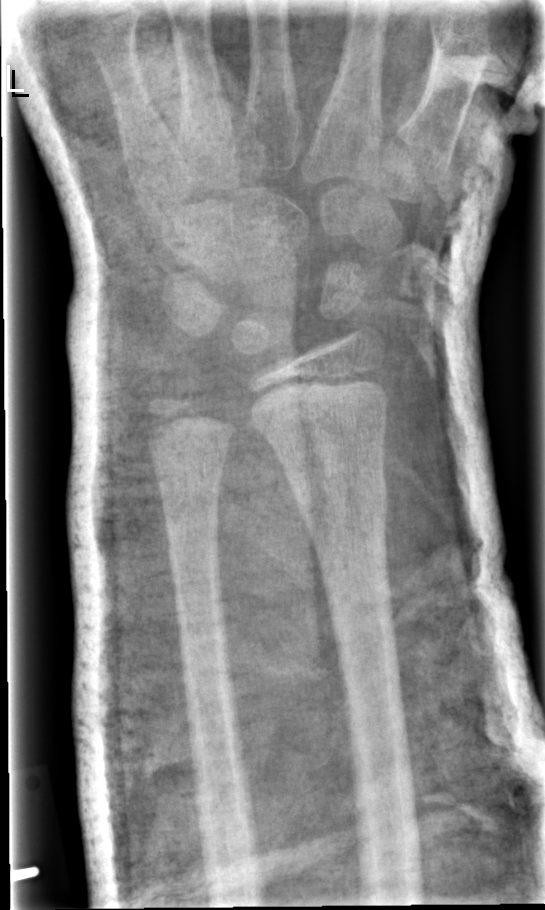
L wrist X-ray, AP projection, cast present, detector: Siemens:
Fx identified at 288 464 394 541. AO code 23r-M/3.1.